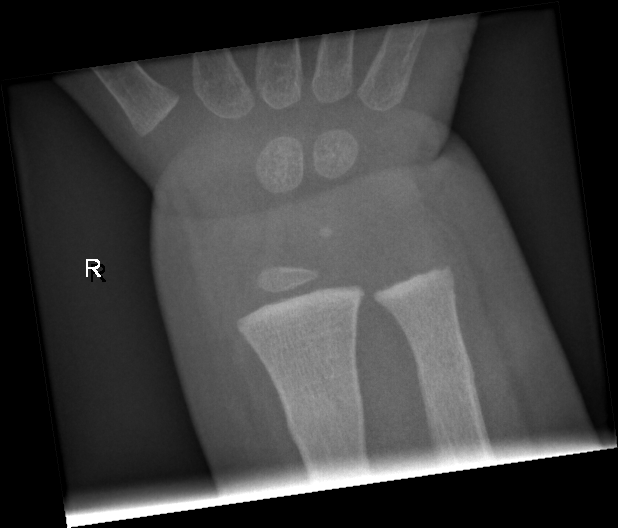 PA view; Rt pediatric wrist radiograph; initial study; 618 x 528 px:
- Bone fracture identified at (283, 387, 367, 450) (416, 351, 479, 399).